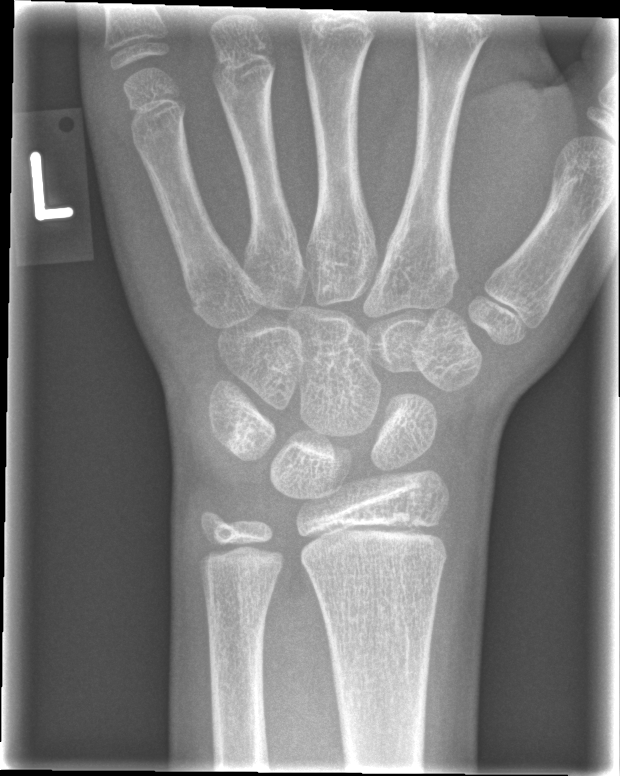

L wrist plain film · posteroanterior view · age 9.3 y, female · Siemens · image width 89.3 mm · 620 by 776 pixels —
{"fracture": "none labeled"}